R wrist radiograph · posteroanterior view 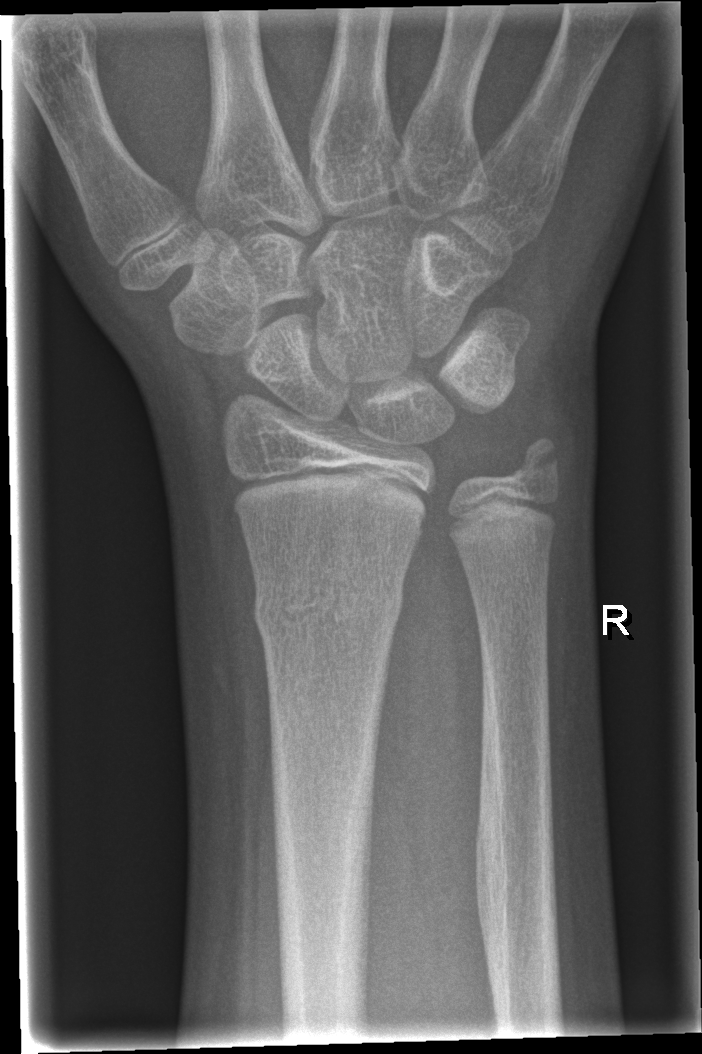
(bounding boxes in image-pixel xyxy)
AO classification = 23r-M/2.1; 23u-E/7
Bone fracture = 2 @ [244, 580, 417, 635], [501, 438, 572, 504]